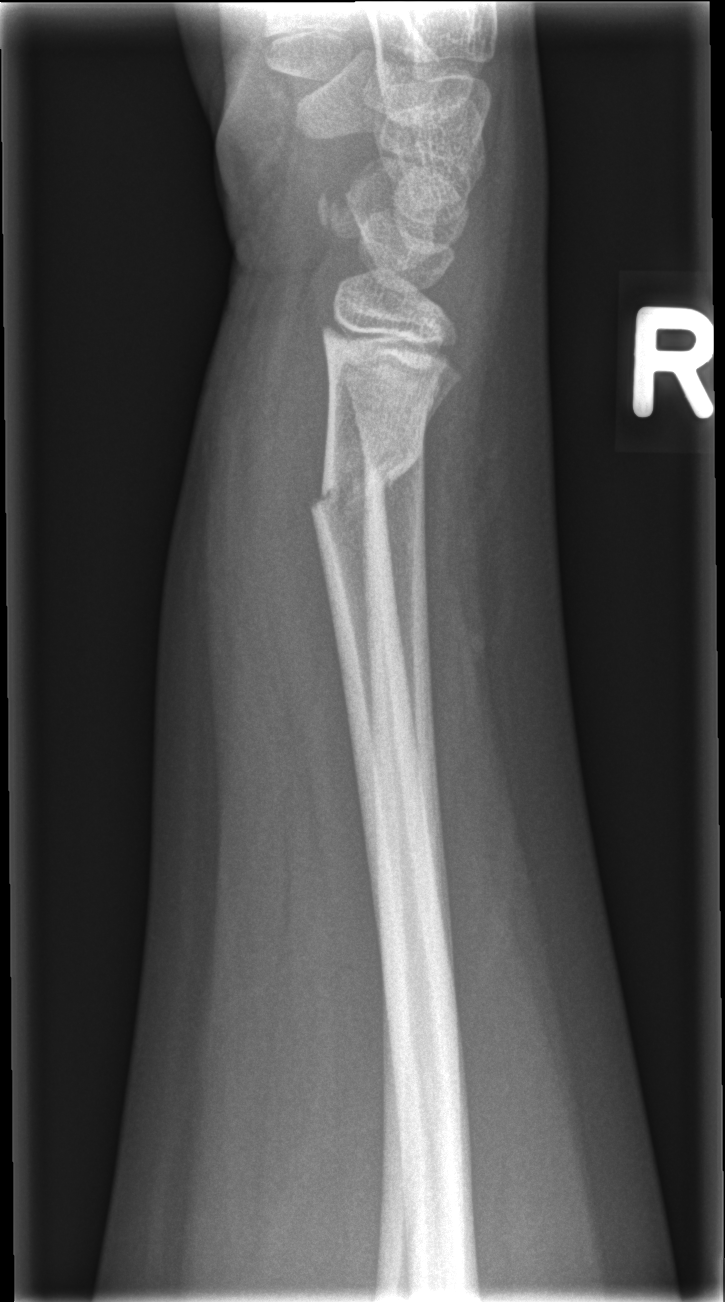
Rt wrist XR; lat; image size 725x1302 —
• Positive pronator fat-pad sign: bbox(236, 314, 382, 907).
• Fx — bbox(307, 432, 426, 519).
• AO code 23r-M/3.1; 23u-E/7.